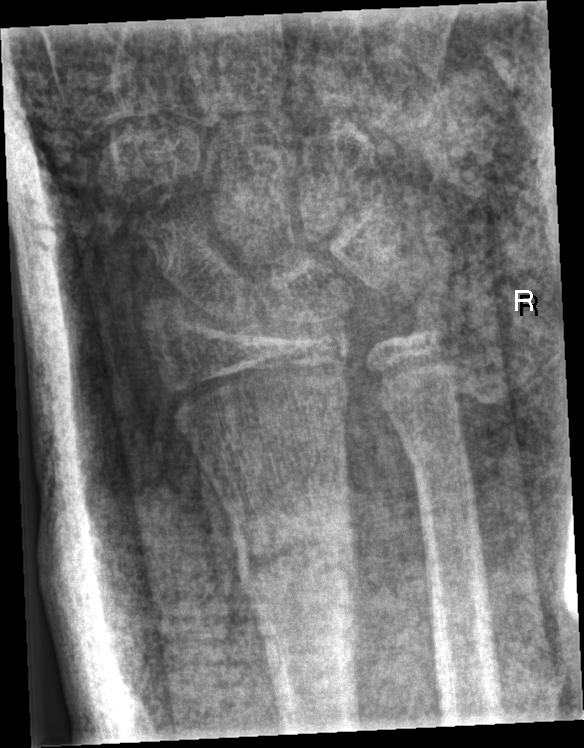

Right pediatric wrist radiograph | AP projection | follow-up | in cast:
{
  "ao": "23r-M/3.1; 23u-M/2.1",
  "fracture": "bbox(225, 523, 365, 602) bbox(401, 432, 476, 485)"
}